Lateral projection; right pediatric wrist radiograph; boy, 9.9 yo; index exam.
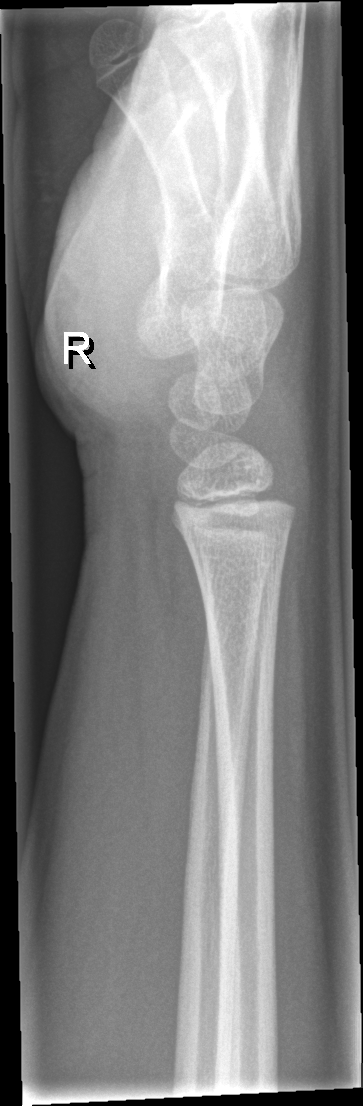

Q: Locate any fractures.
A: No Fx annotated